L wrist XR, lat view, girl, 12.4 yo, acquired on Siemens, 575x1256. 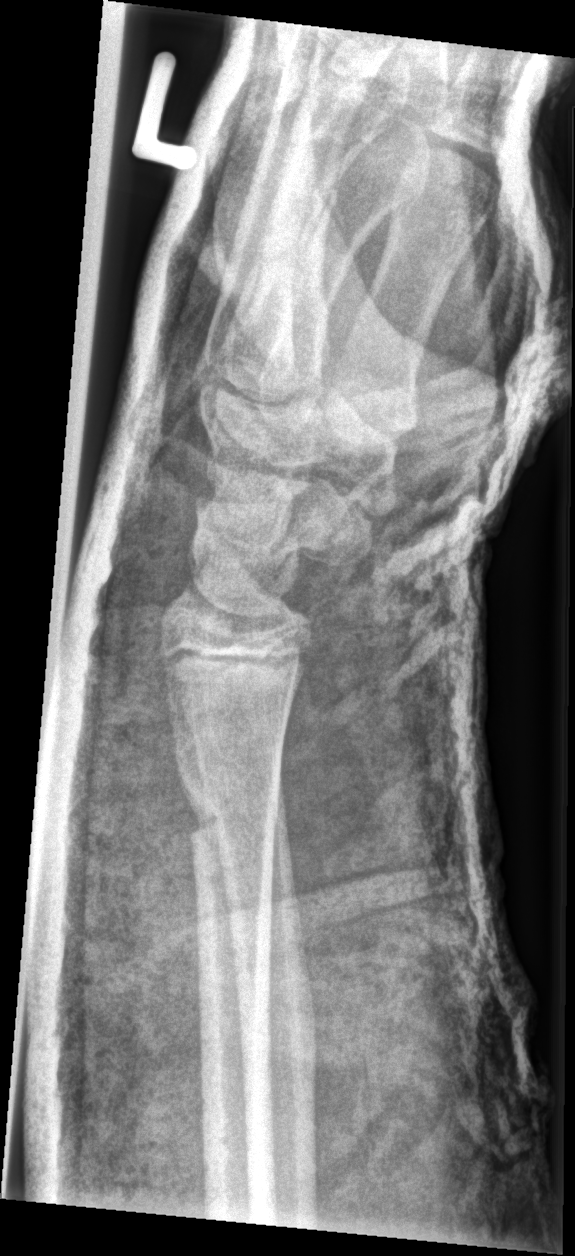

Fracture — (183, 787, 284, 843).
AO code 23r-M/3.1.